Lateral · right wrist pediatric wrist radiograph · 413 x 666 px
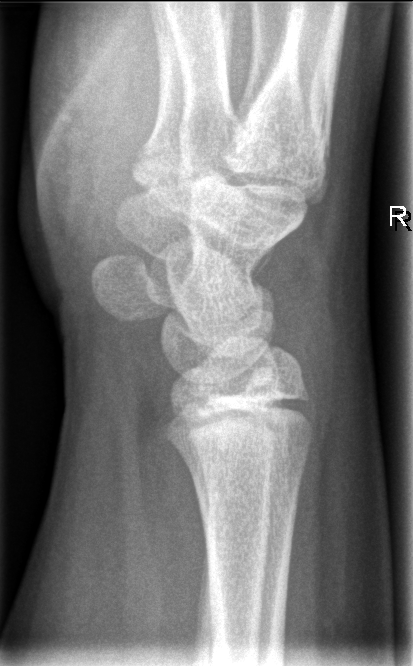 No fracture annotation.